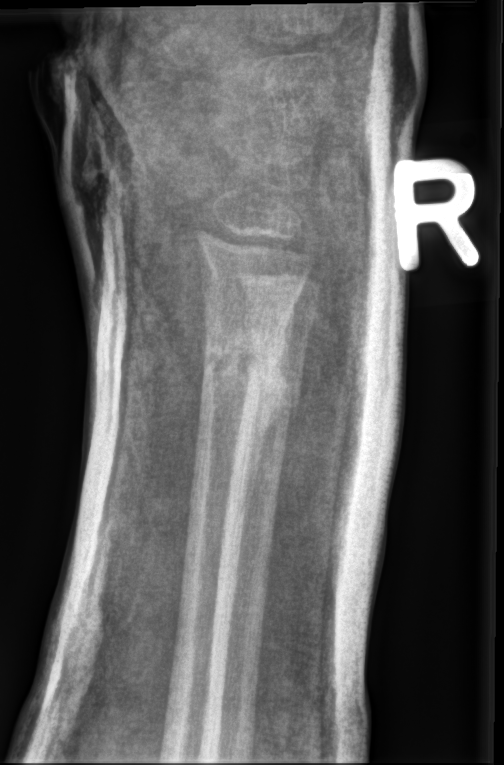 Lateral projection; right wrist X-ray; in cast —
Pixel coordinates, top-left origin, xyxy.
AO/OTA classification: 23r-M/3.1; 23u-M/2.1.
Two bone fractures at (left=199, top=322, right=287, bottom=392); (left=245, top=372, right=313, bottom=429).